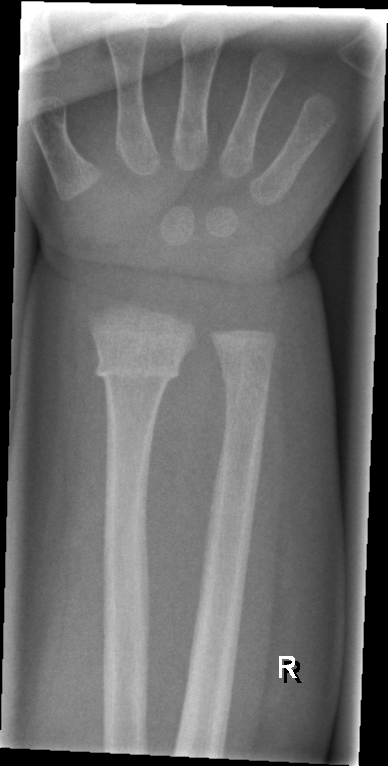 Rt pediatric wrist radiograph; AP projection; girl, 1.1 yo —
• Coordinates are [x1, y1, x2, y2] in image pixels.
• AO/OTA classification: 23r-M/2.1.
• One Fx at (90, 346, 185, 395).